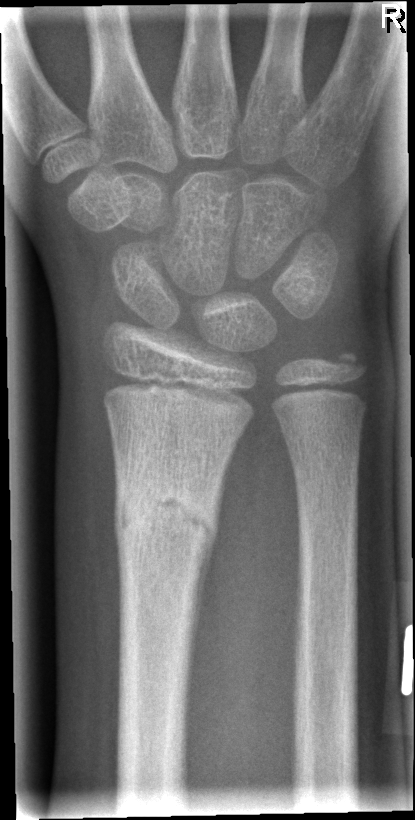 R plain radiograph of the wrist, AP, 8.3y F, follow-up, Siemens.
{"ao": "23r-M/3.1; 23u-E/7", "fracture": "2 @ [112, 475, 220, 559]; [321, 340, 373, 384]"}